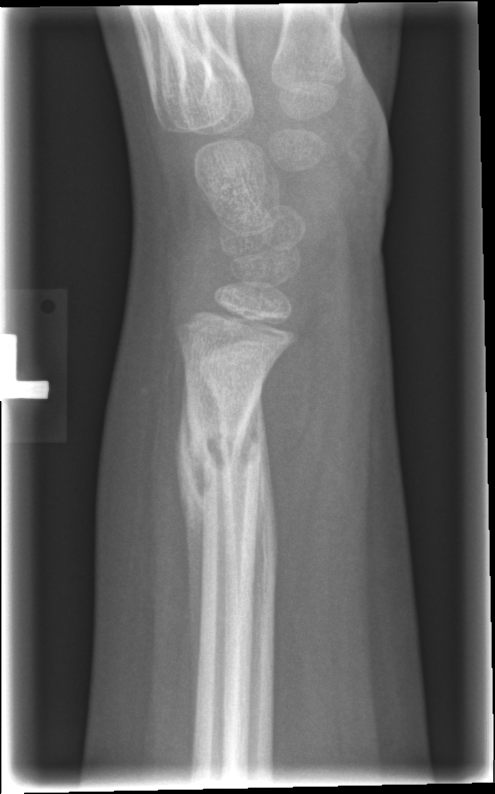 Left wrist radiograph, lateral, pediatric patient (female, age 5.6), 495x794 —
Fracture classified AO/OTA 23r-M/3.1; 23u-M/2.1. Periosteal reaction — 180 485 206 731. Bone fracture: 174 398 266 529.